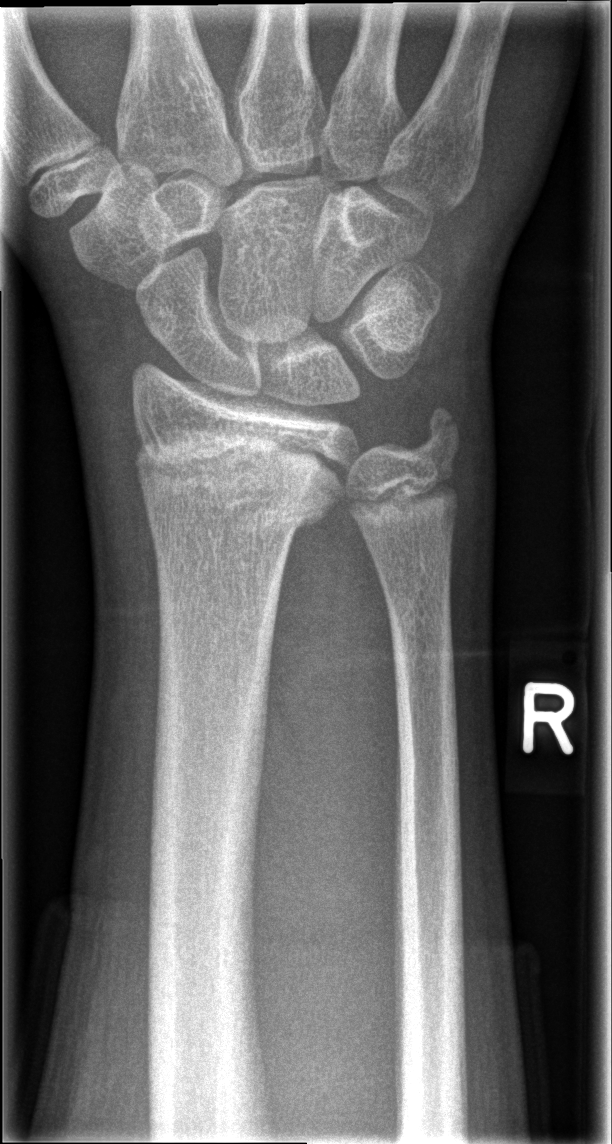
Frontal view; Rt pediatric wrist radiograph:
(boxes as x1,y1,x2,y2 (top-left / bottom-right, pixel units))
Fx = 2 @ (131, 443, 345, 535), (406, 401, 467, 461)